Right wrist X-ray, lateral view, 424 by 796 pixels — 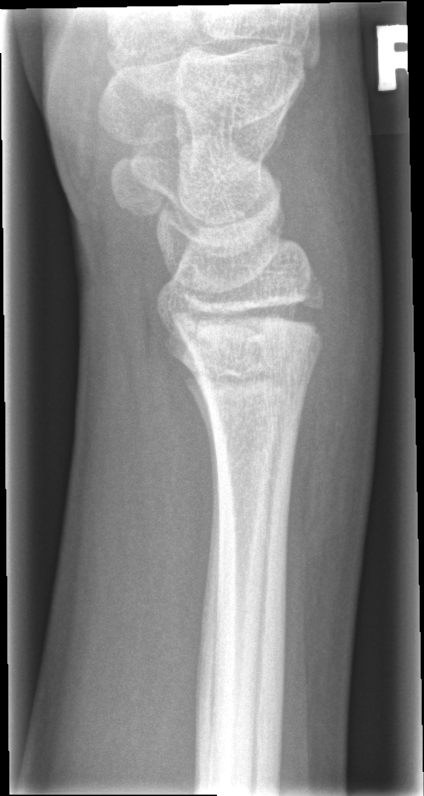

bone fracture: none labeled